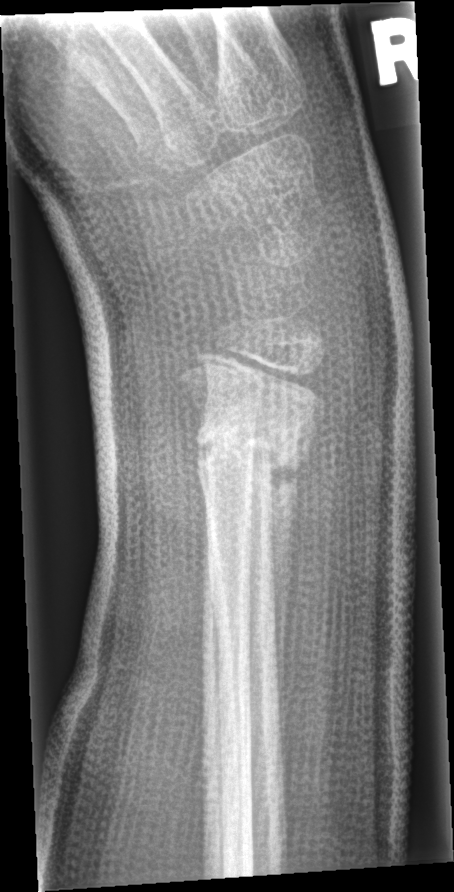

Lateral · right plain radiograph of the wrist · 6.8-year-old male · subsequent exam · detector: Siemens:
• Bounding boxes in image-pixel xyxy.
• Periosteal reaction: 259 424 316 758.
• Fracture: 182 394 323 500.